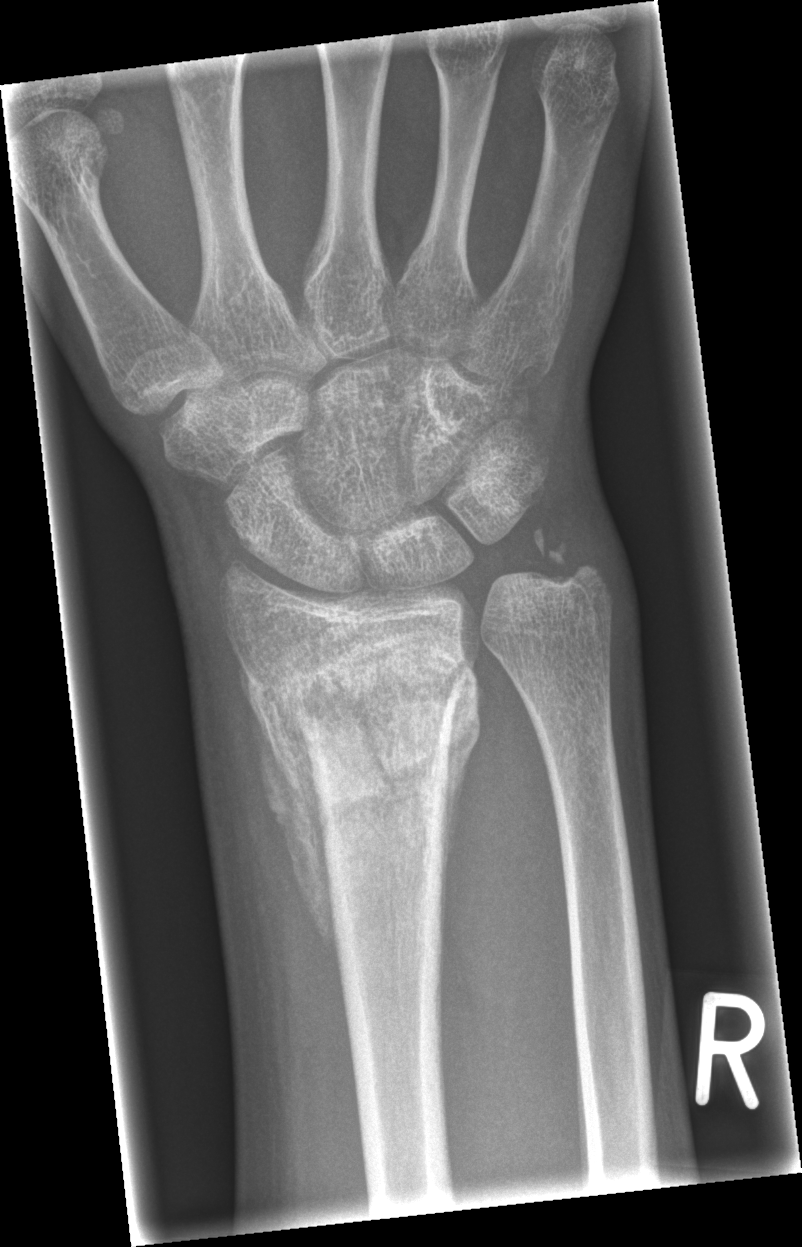

Frontal · R pediatric wrist radiograph · male, 17.3 yo · follow-up · Siemens:
FINDINGS: Bone fractures — [x1=243, y1=647, x2=483, y2=806], [x1=527, y1=522, x2=607, y2=598]. Fracture classified AO/OTA 23r-M/3.1; 23u-E/7. Periosteal new bone — [x1=241, y1=658, x2=344, y2=975], [x1=439, y1=664, x2=485, y2=950]. Reduced bone mineral density.